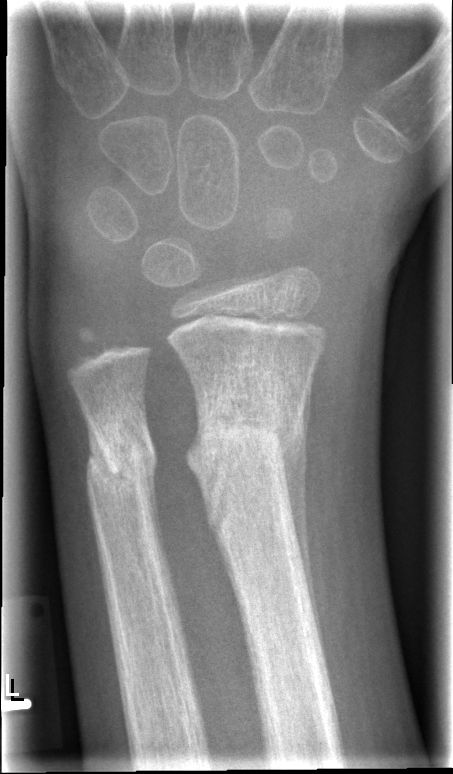
L wrist X-ray, PA view —
FINDINGS: (boxes as x1,y1,x2,y2 (top-left / bottom-right, pixel units)) One periosteal new bone at (284, 421, 320, 636). Bone fractures — (181, 367, 310, 489), (82, 409, 161, 489). AO/OTA classification: 23-M/3.1.